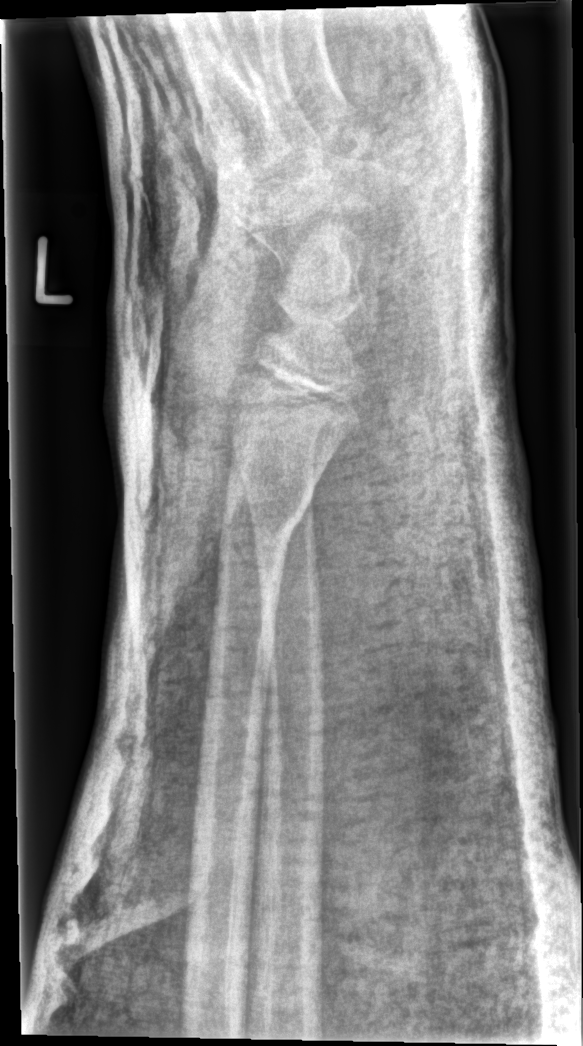

Left wrist radiograph | lateral projection | in cast | image 84.0 mm wide.
- One fracture at 220,474,319,532.
- AO/OTA classification: 23r-M/2.1.